Right pediatric wrist radiograph, AP projection, 12.3-year-old girl, acquired on Siemens —

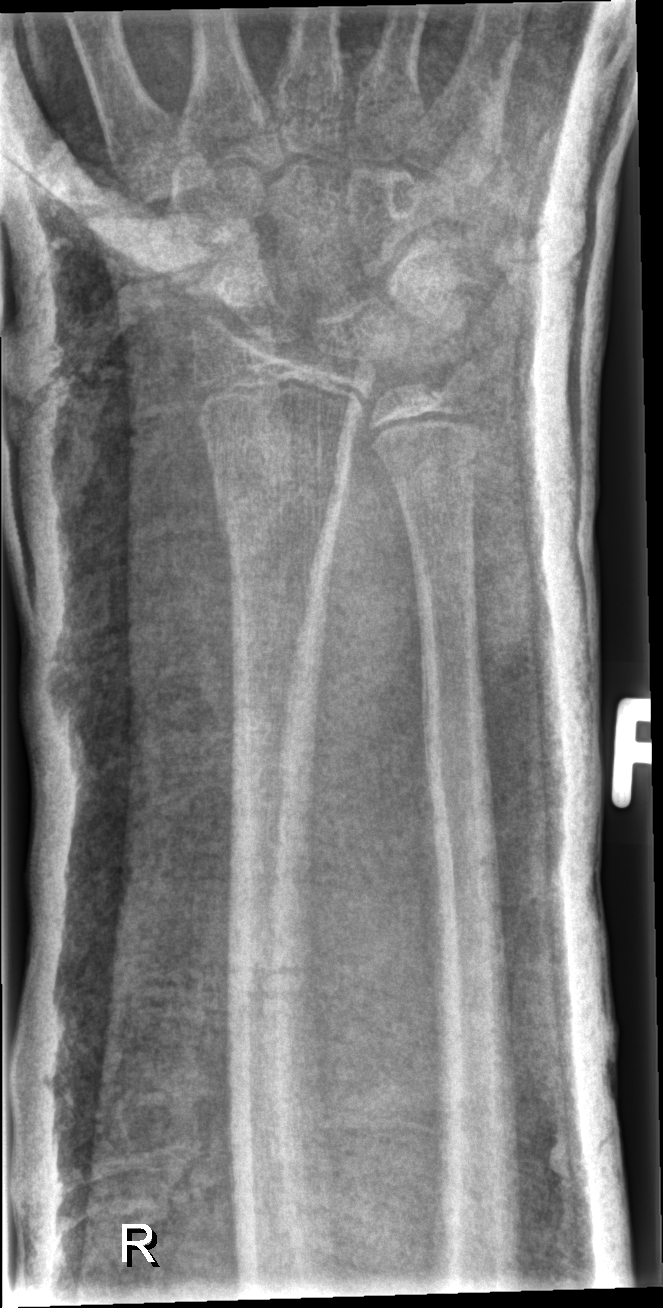 {"_coords": "pixel coordinates, top-left origin, xyxy", "ao": "23r-M/3.1; 23u-E/7", "fracture": "bbox(211, 463, 352, 547)"}